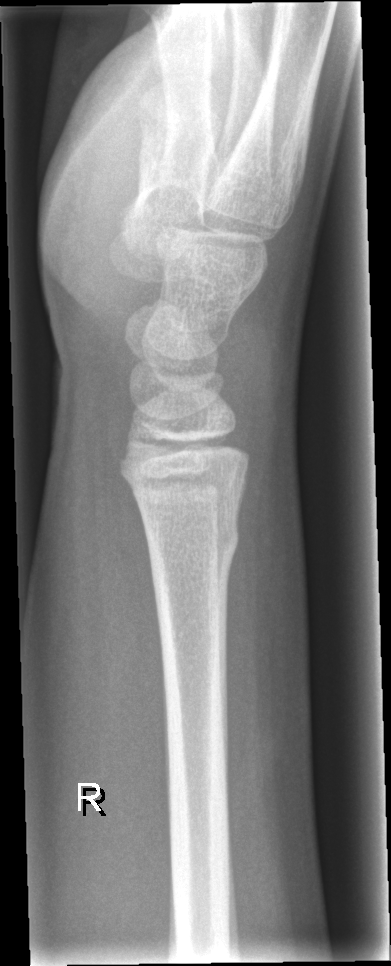 Lateral view | right wrist plain film | 391 x 966 px:
FINDINGS — One bone fracture at (left=144, top=516, right=243, bottom=573).